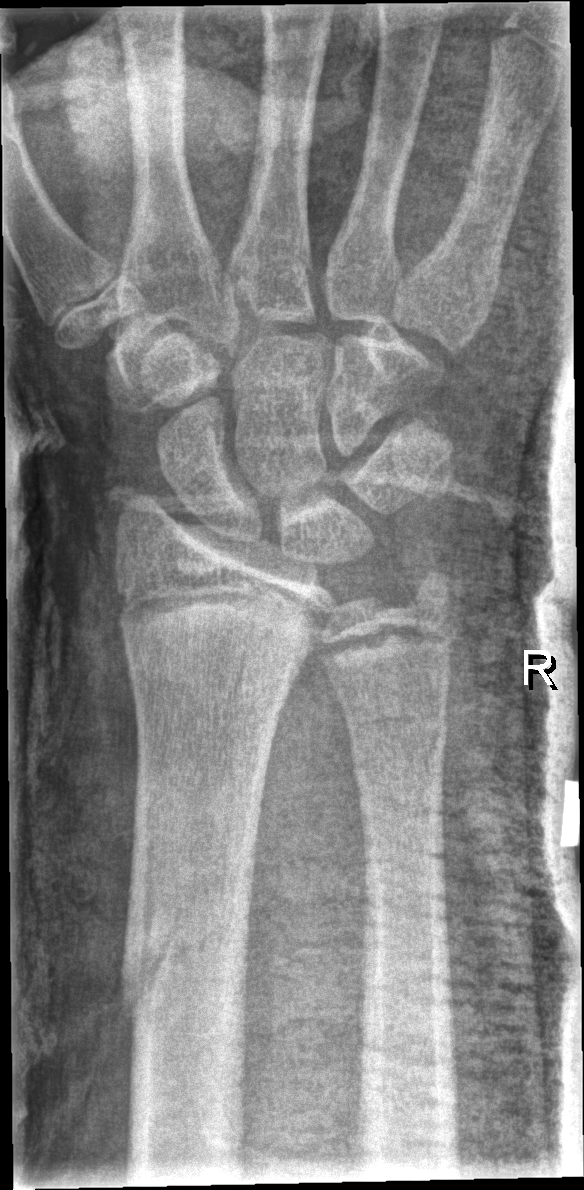 R plain radiograph of the wrist · PA/AP · male, 13.3 yo · cast present
FINDINGS — AO code 22r-D/2.1. Two Fx at (left=112, top=901, right=256, bottom=1038); (left=344, top=697, right=454, bottom=807).